Left wrist plain film; posteroanterior; 12.4y M; follow-up; in cast; image 76.3 mm wide

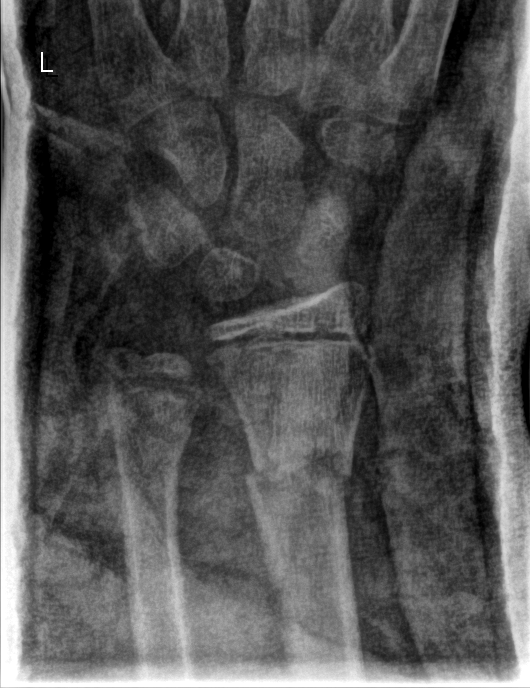
fracture: 238,433,356,500 | 104,402,198,476